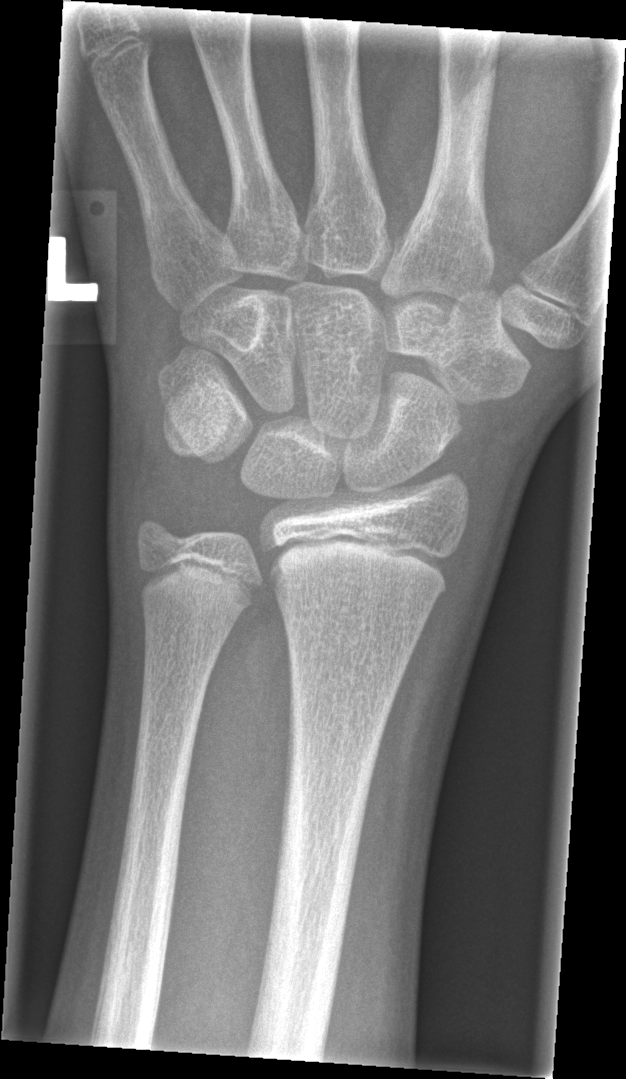 Lt wrist X-ray.
Findings: No fracture bounding box.